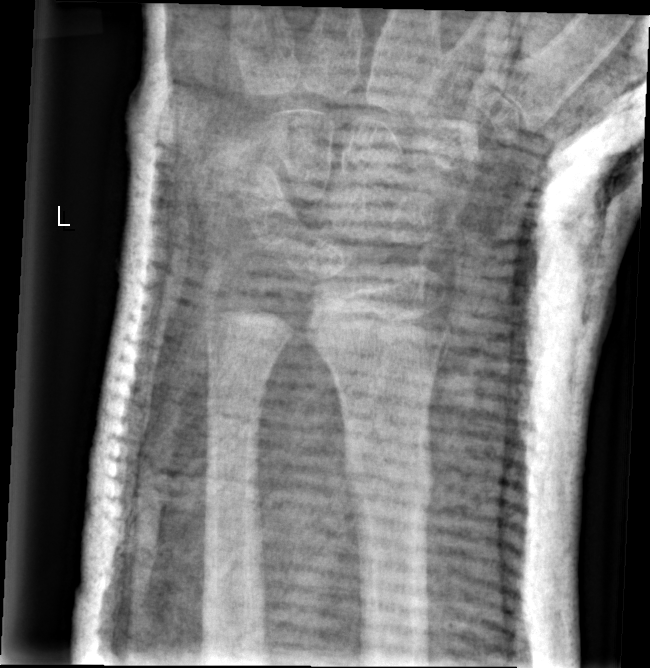

Posteroanterior view, left wrist XR, cast present, 93.6 mm image width:
Q: What is the AO/OTA classification?
A: AO code 23-M/2.1
Q: Fracture present?
A: One Fx at 341,443,436,520